Lateral projection; Rt wrist X-ray; age 9.4 y, boy; 72.6 mm image width.
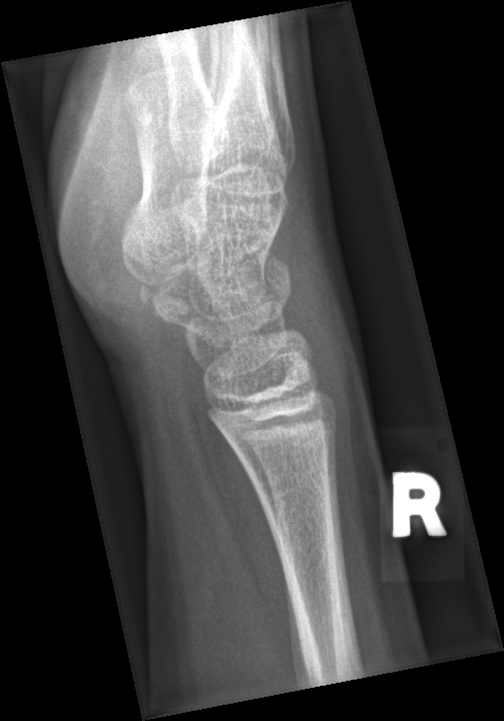 fracture: none labeled